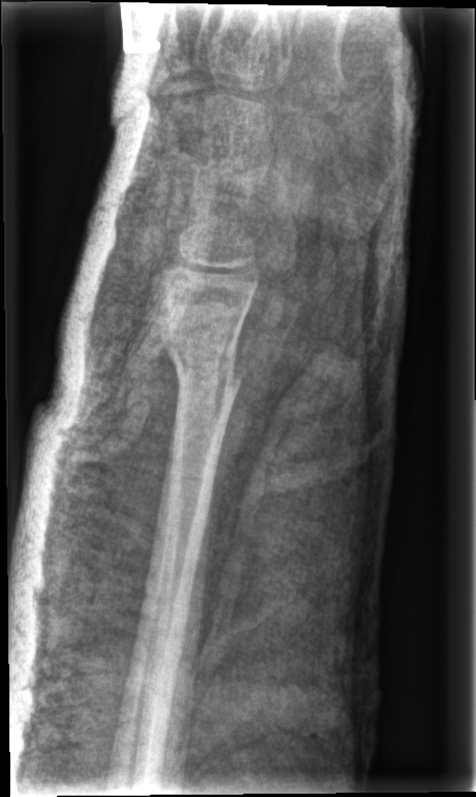

Lat view | Lt wrist plain film | 6.6-year-old female | 476 by 797 pixels —
- Coordinates are [x1, y1, x2, y2] in image pixels.
- Fx: 163 343 245 399.